AP projection · right wrist plain radiograph of the wrist · pediatric patient (boy, age 15.1) · 680 by 738 pixels

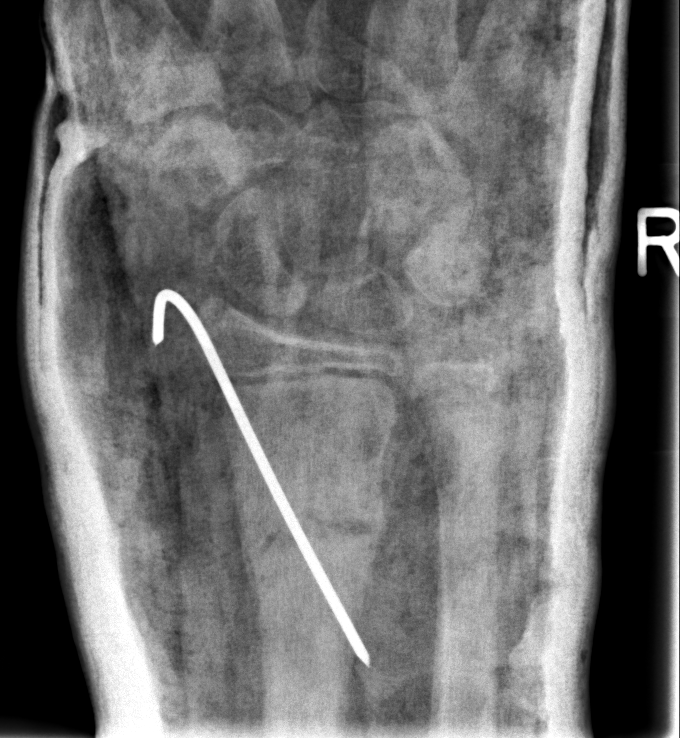 AO code: 23r-M/3.1
hardware: [x1=149, y1=277, x2=376, y2=671]
Fx: 1 @ [x1=217, y1=473, x2=407, y2=597]